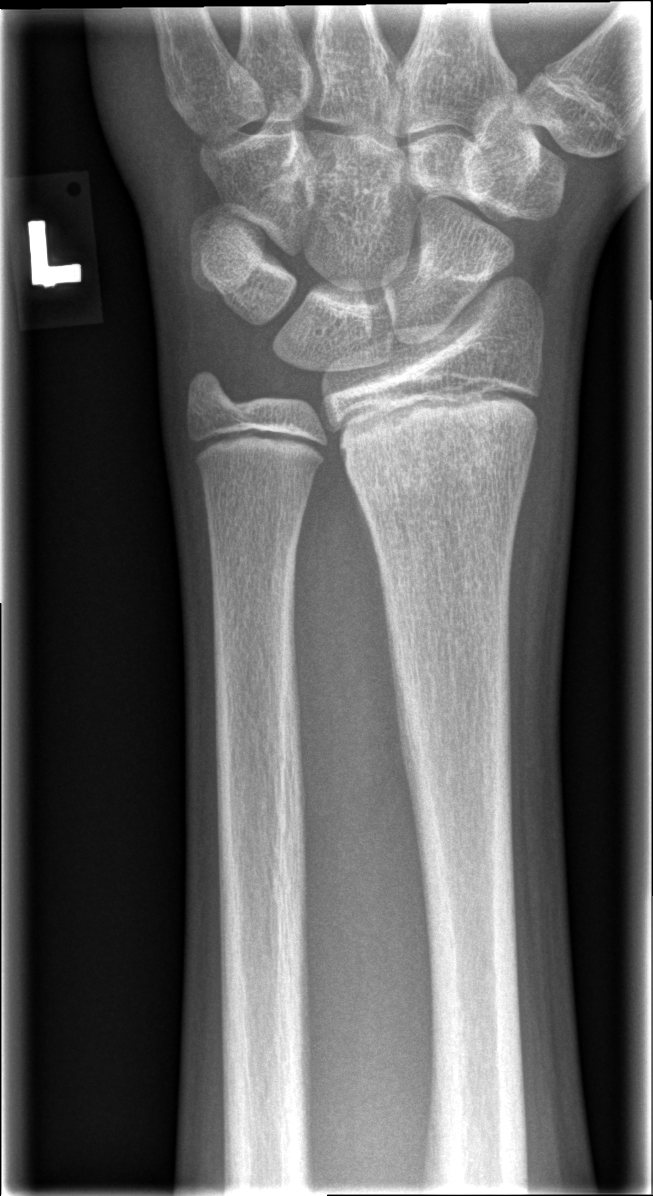 Frontal view, Lt wrist plain film, pediatric patient (boy, age 15.3), 653 by 1196 pixels —
Fx: <343,405>-<542,519>.